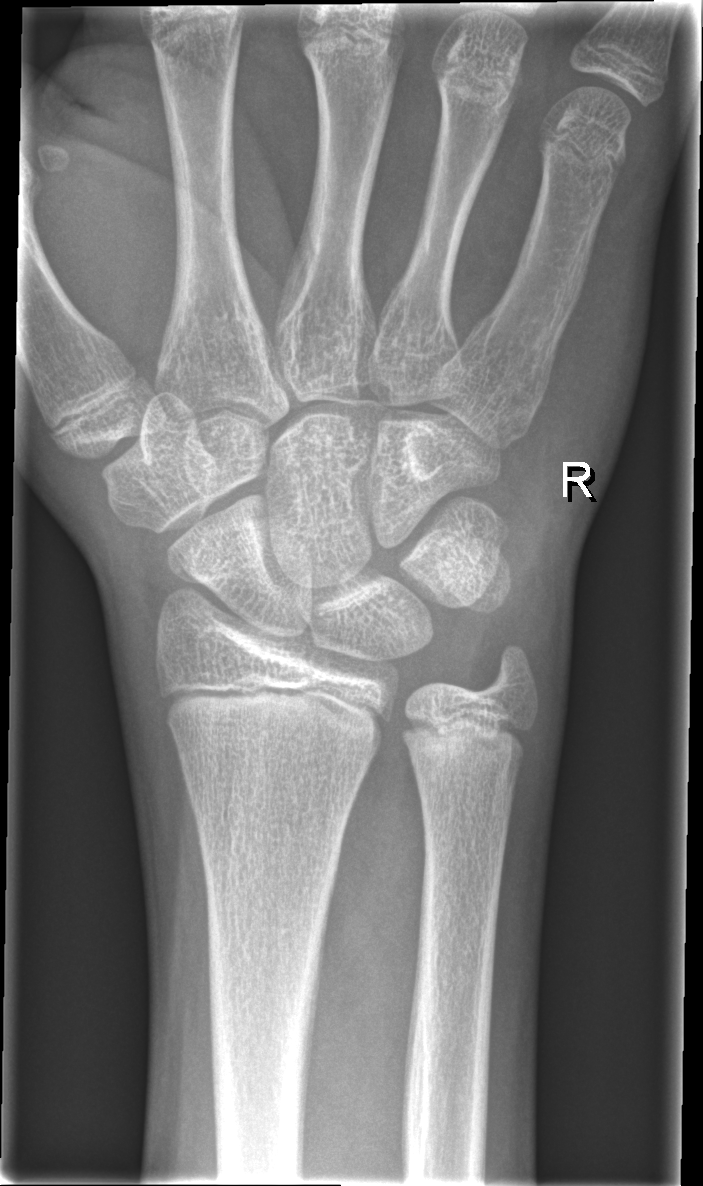 Right wrist radiograph · posteroanterior · 16.1y M · Siemens:
No fracture labeled.